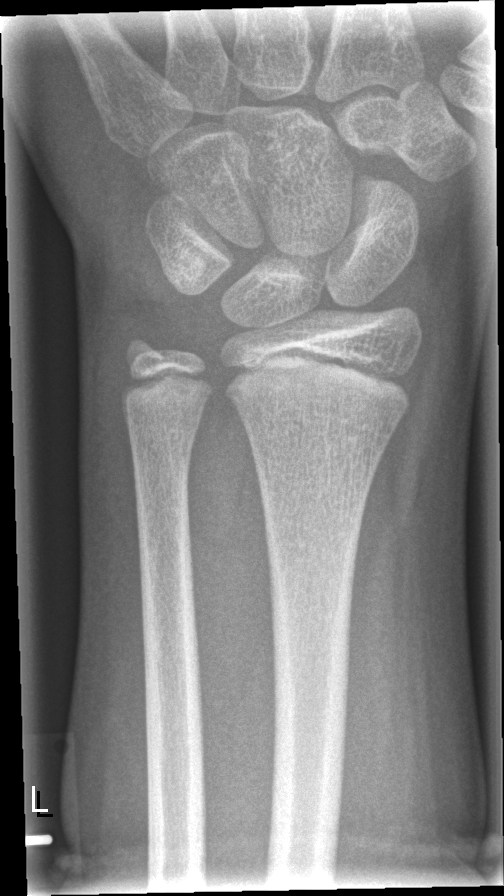 Frontal; left wrist radiograph; initial study; 504 by 896 pixels.
- Fx: none.